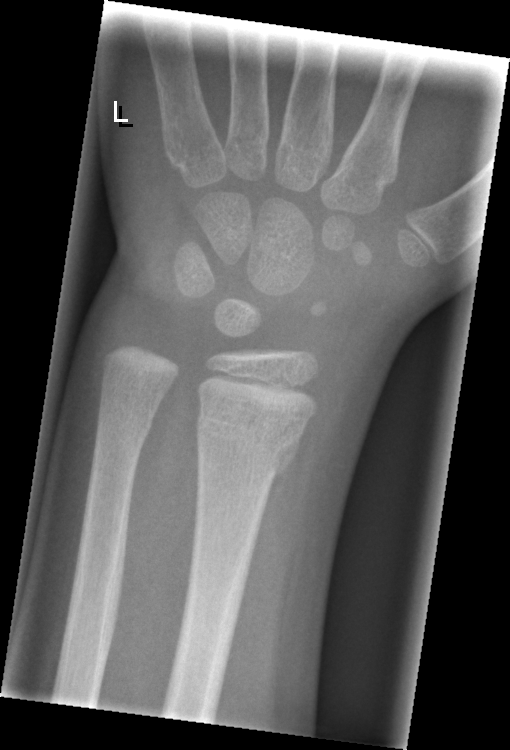
Lt wrist plain film · PA · acquired on Siemens.
Boxes as x1,y1,x2,y2 (top-left / bottom-right, pixel units). Fracture identified at 192,390,309,482
  94,394,160,444. AO/OTA classification: 23-M/2.1.